Lateral projection · left wrist XR · boy, 3.5 yo · cast present:
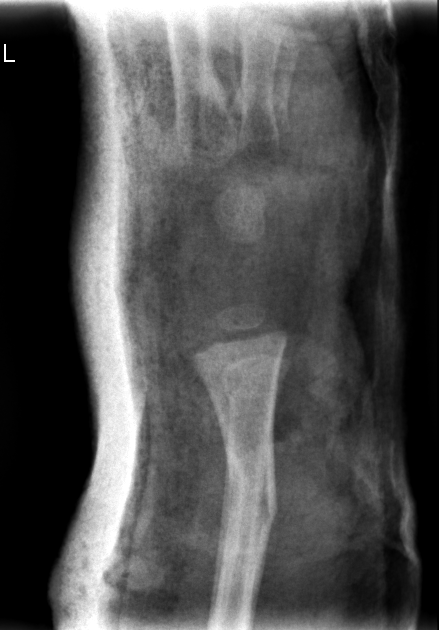
Boxes as x1,y1,x2,y2 (top-left / bottom-right, pixel units). Fracture identified at <221,471>-<279,536>; <217,366>-<285,416>. AO/OTA classification: 23r-M/3.1; 23u-M/2.1.